Lat; L plain radiograph of the wrist; 12y F; detector: Siemens; image size 392x1108: 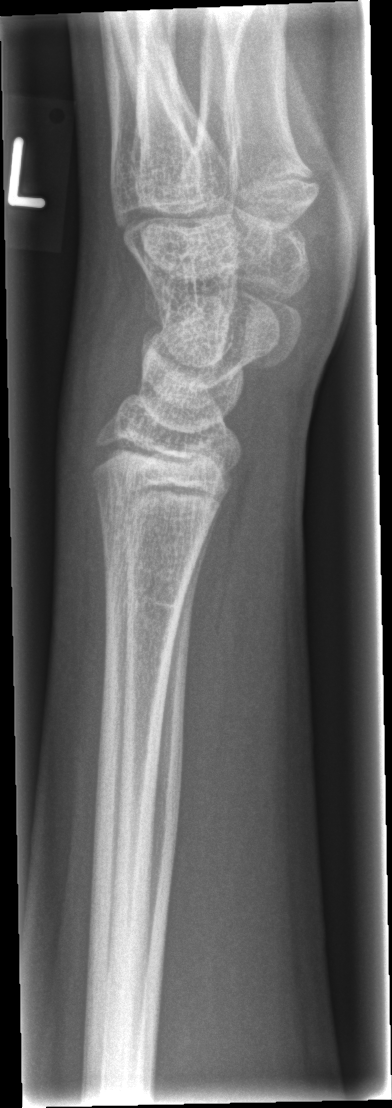

Q: Is there a fracture?
A: No fracture annotation